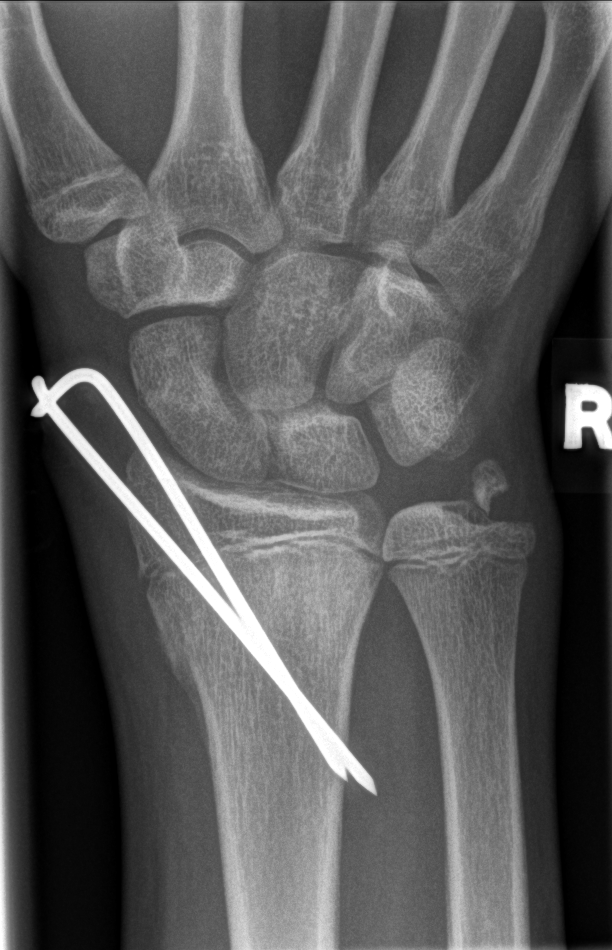

Rt wrist XR; PA; 15.5-year-old boy:
FINDINGS: AO code 23r-M/3.1; 23u-E/7. Osteopenic. Fractures — [x1=138, y1=539, x2=381, y2=738]; [x1=430, y1=448, x2=537, y2=553]. Metallic hardware identified at [x1=28, y1=355, x2=392, y2=805].